Lat view; left plain radiograph of the wrist; male, 6.9 yo; subsequent exam:
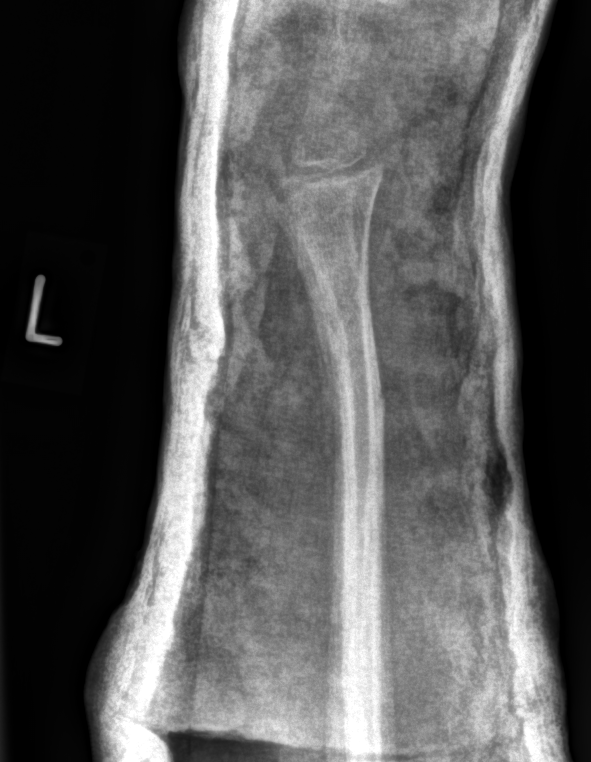

Fx — 304,271,392,485.
Fracture classified AO/OTA 23-M/3.1.